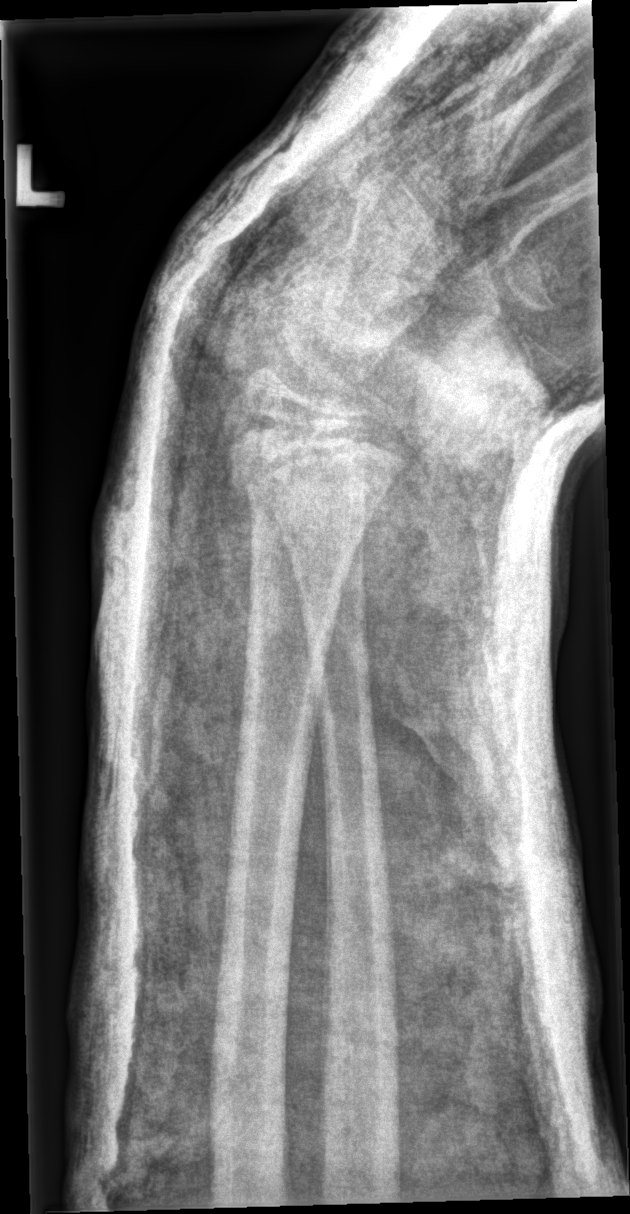
Lateral · L wrist radiograph · age 12.4 y, female · in cast:
AO/OTA = 23r-E/2.1; 23u-E/7
fracture = 1 @ [222, 417, 411, 501]